Lt wrist XR · lat view · age 14.8 y, male · acquired on Siemens. 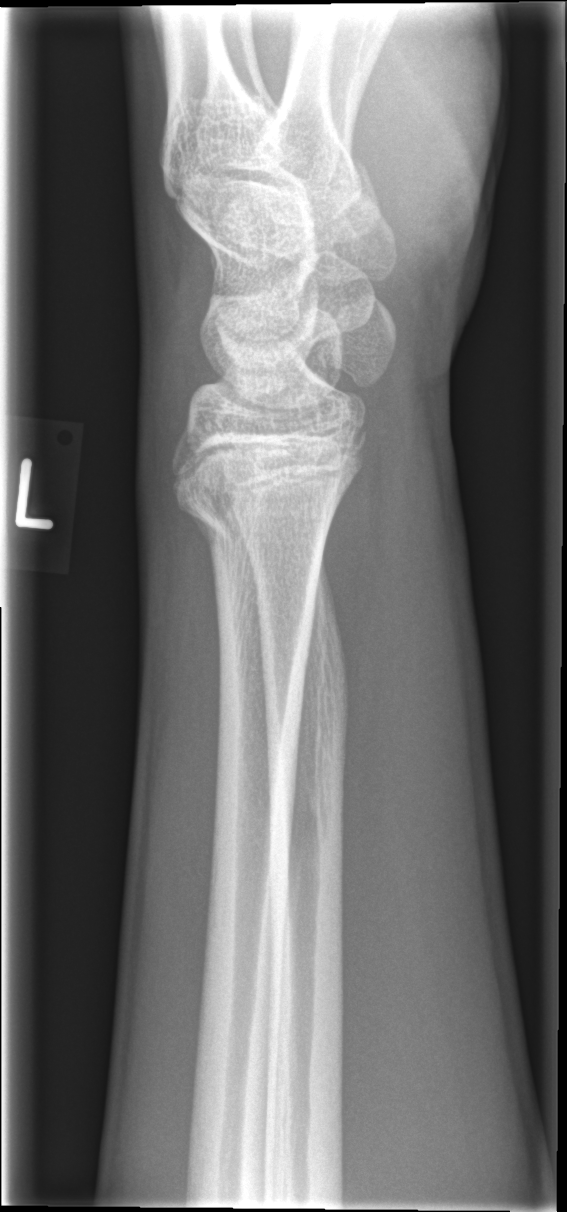 Boxes as x1,y1,x2,y2 (top-left / bottom-right, pixel units).
Fracture classified AO/OTA 23r-M/2.1; 23u-E/7.
Fracture: (left=171, top=461, right=341, bottom=576).